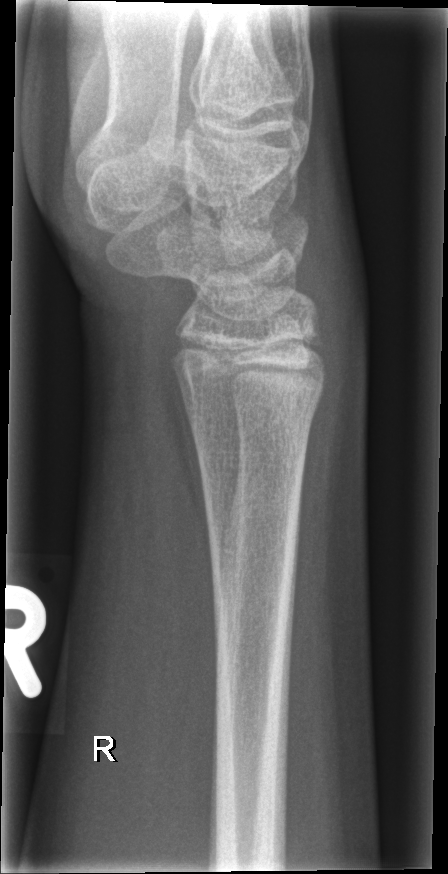

Lat · right wrist X-ray · pediatric patient (girl, age 10.8) · initial study · 448 by 874 pixels.
Coordinates are [x1, y1, x2, y2] in image pixels.
One bone fracture at (left=185, top=372, right=331, bottom=462).
Periosteal reaction: (left=174, top=367, right=212, bottom=552).
AO code 23r-M/2.1.